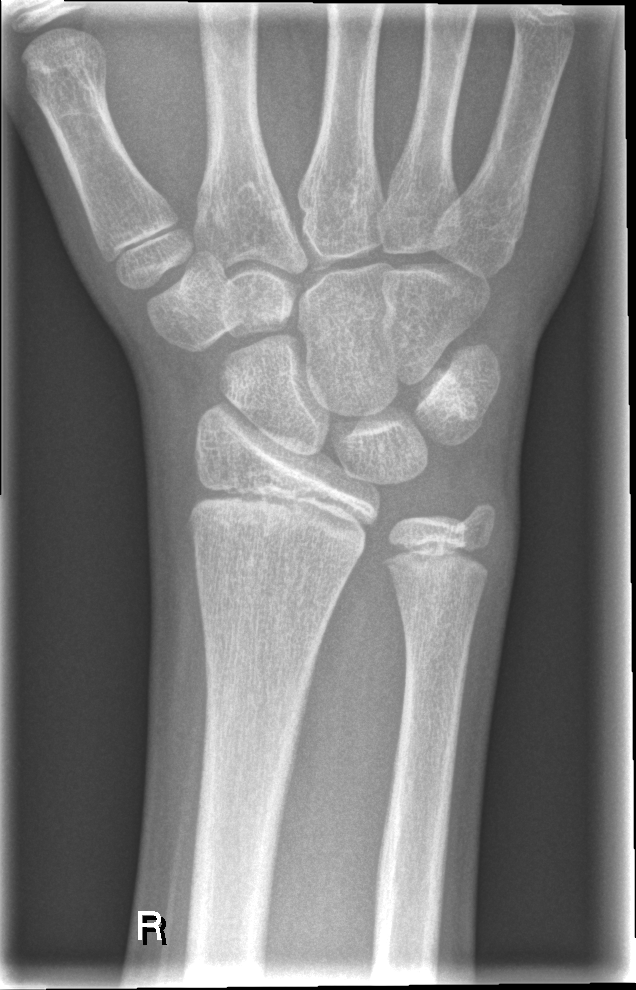
Right wrist plain film · AP projection · detector: Siemens
- No Fx annotated.